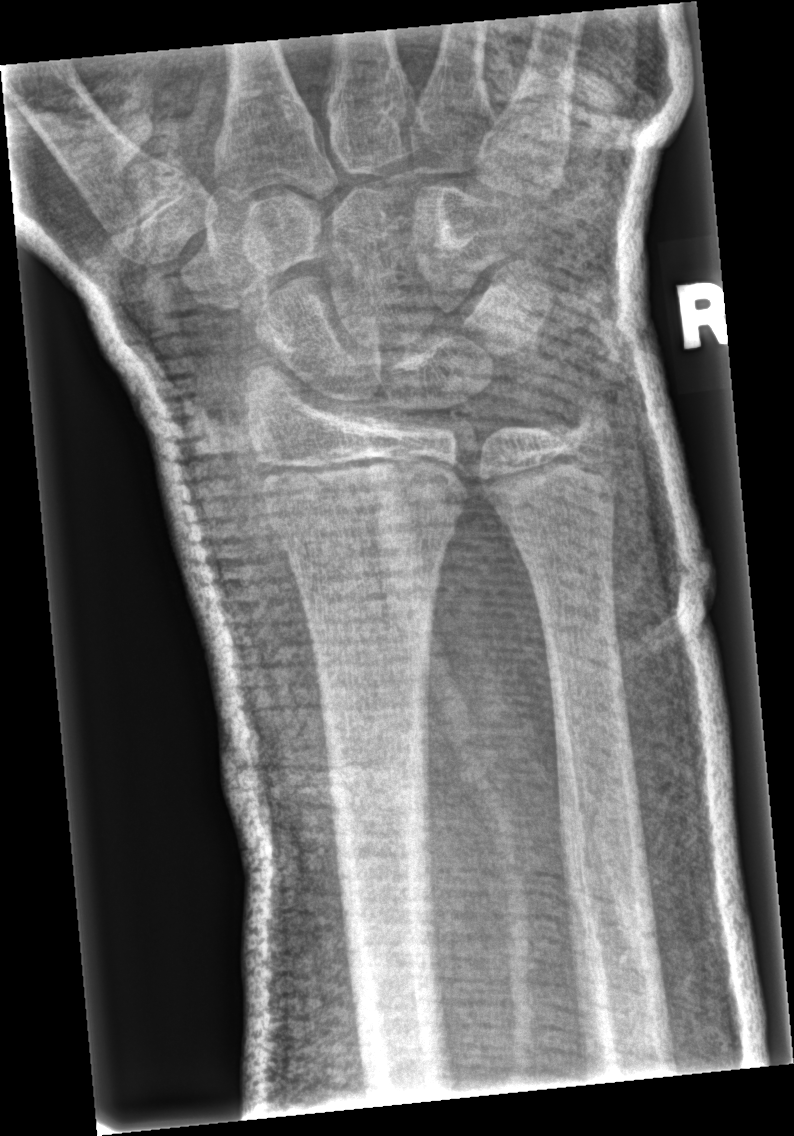
Right wrist X-ray; posteroanterior view; cast in situ; image 114.3 mm wide:
AO classification: 23r-E/2.1; 23u-E/7
fracture: 255 464 473 553; 552 371 626 440